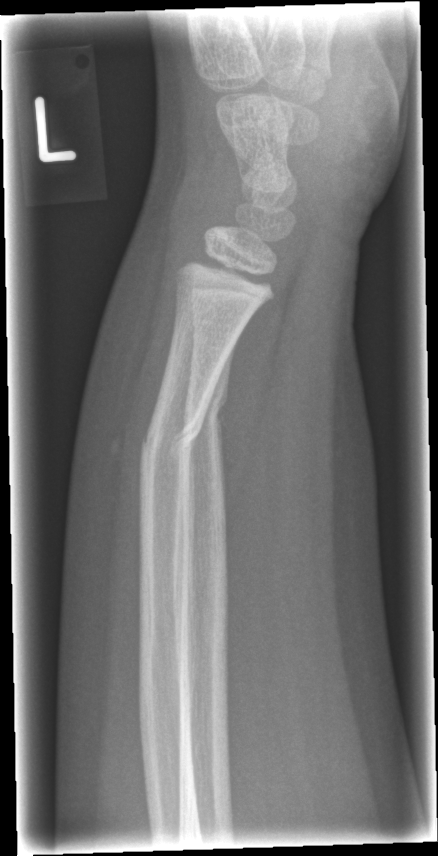
Left wrist plain film | lateral —
Coordinates are [x1, y1, x2, y2] in image pixels. Fracture identified at (left=132, top=415, right=202, bottom=475) (left=180, top=386, right=231, bottom=426). Fracture classified AO/OTA 22-D/1.1.